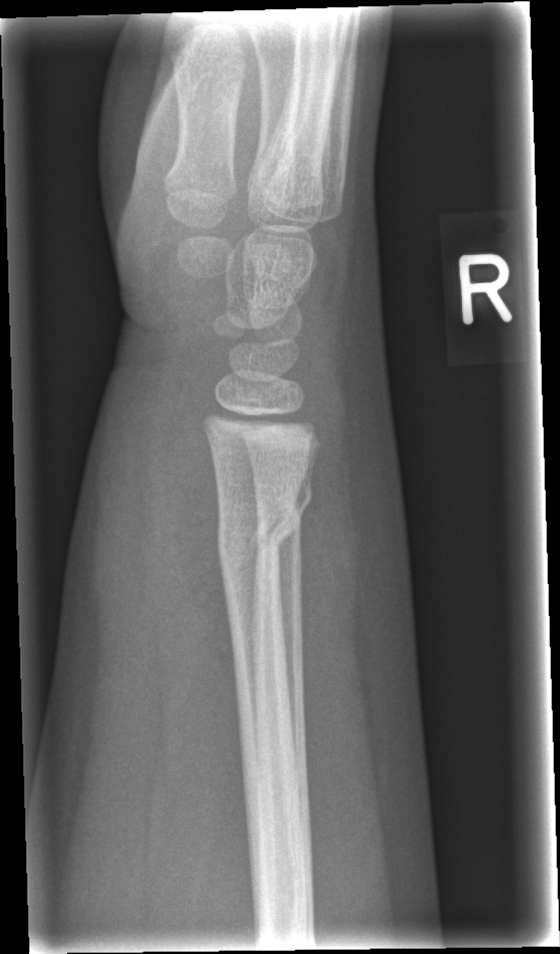 Rt pediatric wrist radiograph; lat; detector: Siemens —
• Bone fractures — [x1=215, y1=499, x2=301, y2=588] [x1=244, y1=465, x2=318, y2=545].
• Pronator sign identified at [x1=169, y1=422, x2=250, y2=829].